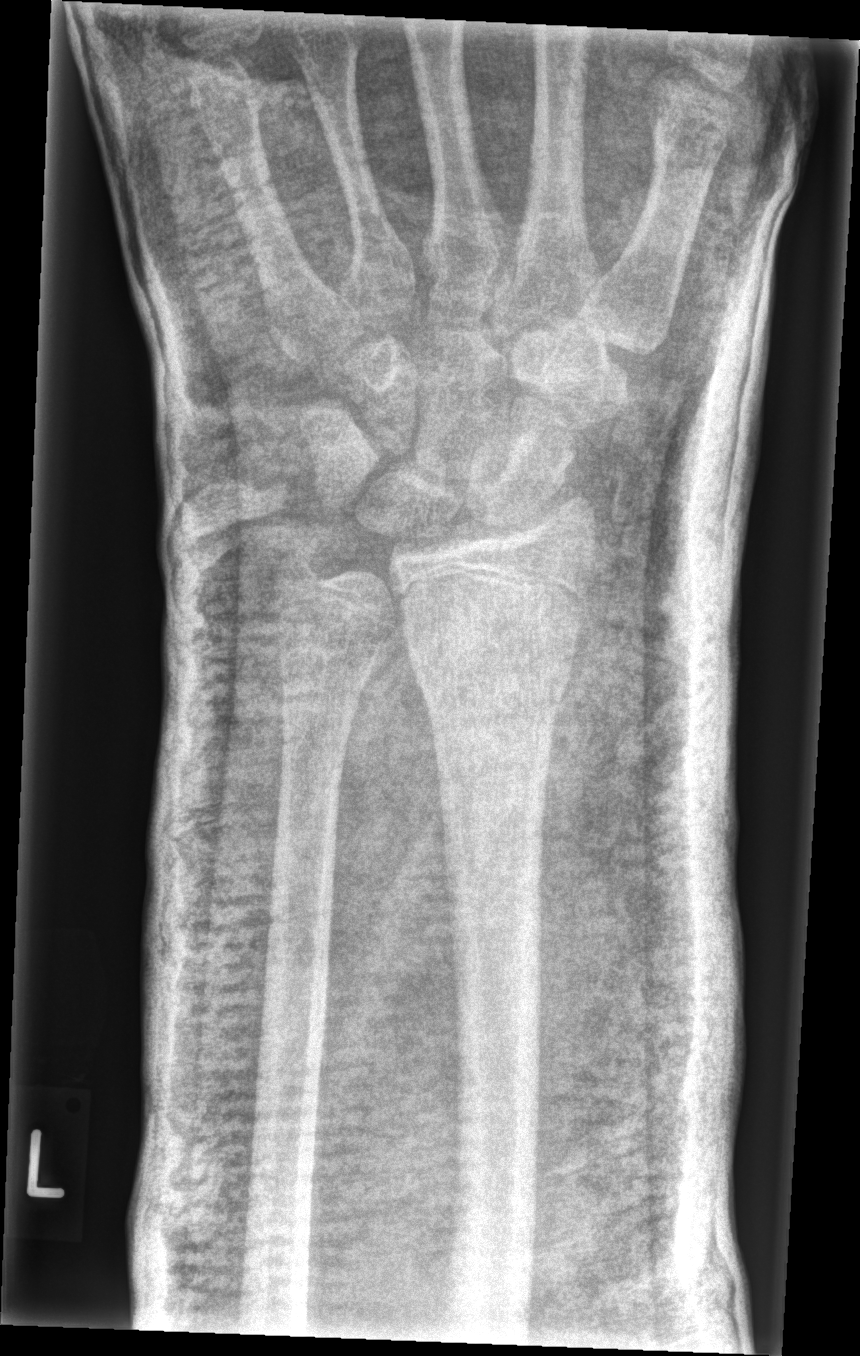 Lt wrist X-ray; AP; subsequent exam; detector: Siemens.
FINDINGS — Fracture: present but not clearly seen in this view.